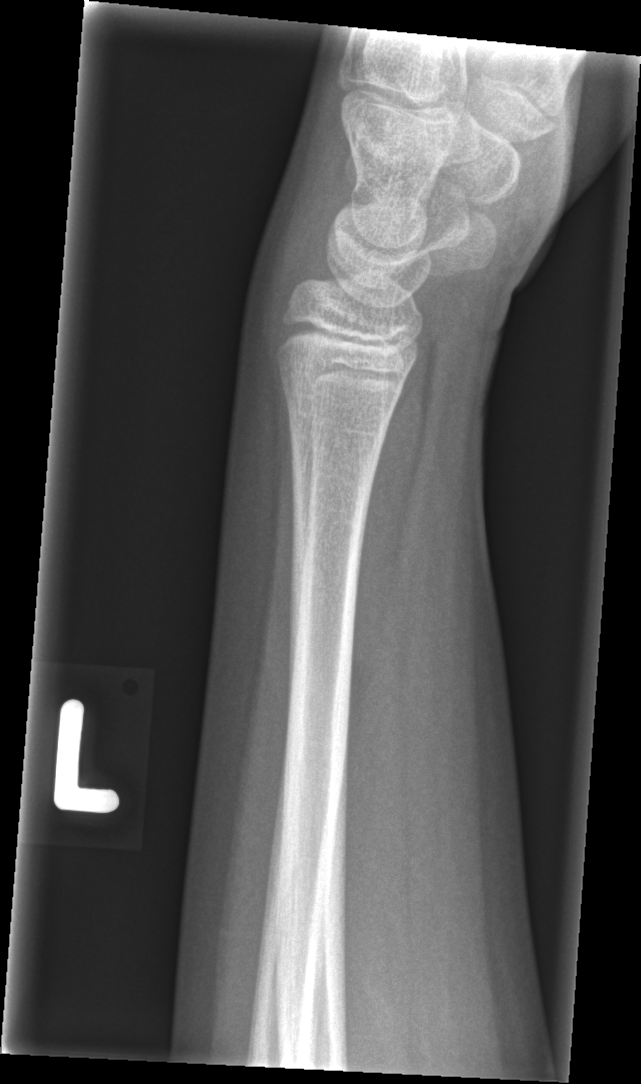

L plain radiograph of the wrist; lat view; presentation radiograph; image 92.3 mm wide
FINDINGS: No Fx annotated.